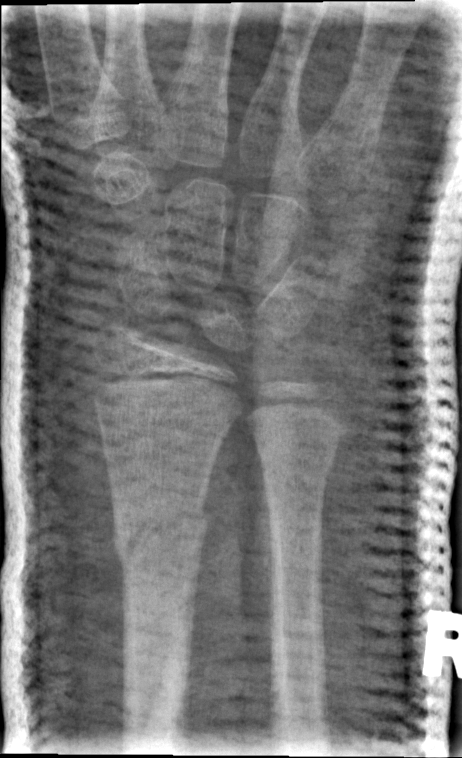

Right plain radiograph of the wrist, PA view, 7.9-year-old female, cast in situ.
Q: Is there a fracture?
A: One bone fracture at [x1=106, y1=494, x2=213, y2=574]
Q: AO code?
A: AO code 23r-M/3.1; 23u-M/2.1